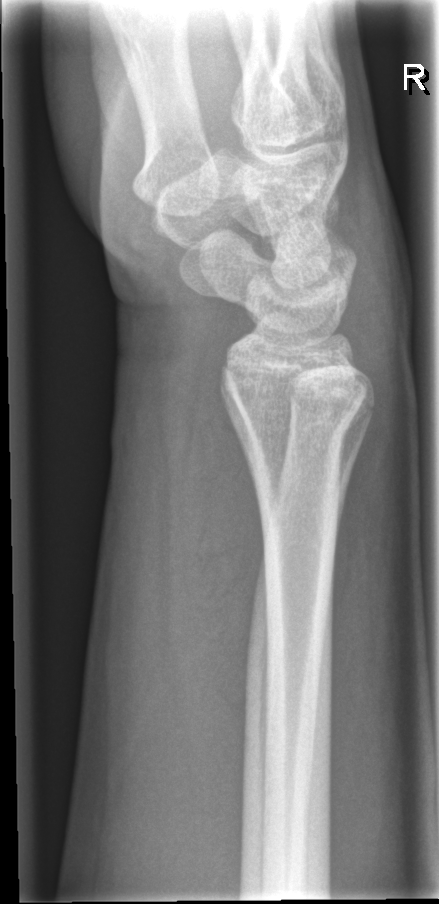
R wrist XR · lateral:
* One bone fracture at [x1=228, y1=381, x2=369, y2=463].
* AO code 23r-M/2.1.
* One positive pronator fat-pad sign at [x1=181, y1=367, x2=269, y2=717].